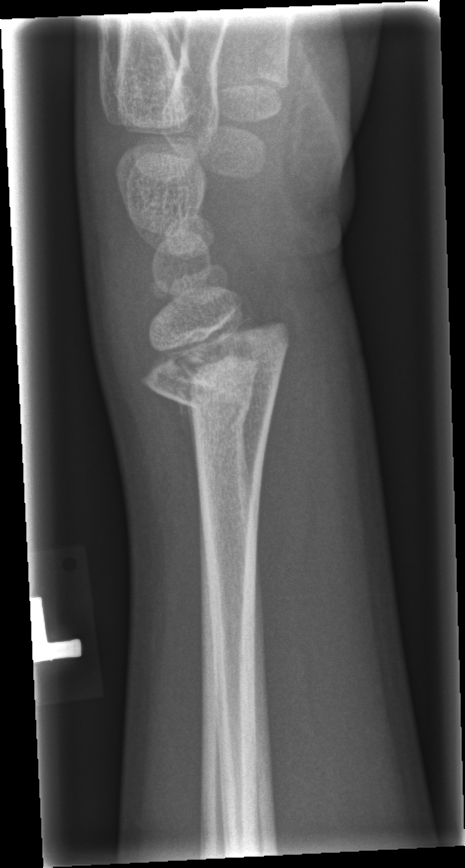

Lat, L plain radiograph of the wrist, boy, 6.7 yo, image width 67.0 mm —
(boxes as x1,y1,x2,y2 (top-left / bottom-right, pixel units))
AO/OTA: 23-M/3.1
Bone fracture: 1 @ [134, 307, 295, 440]